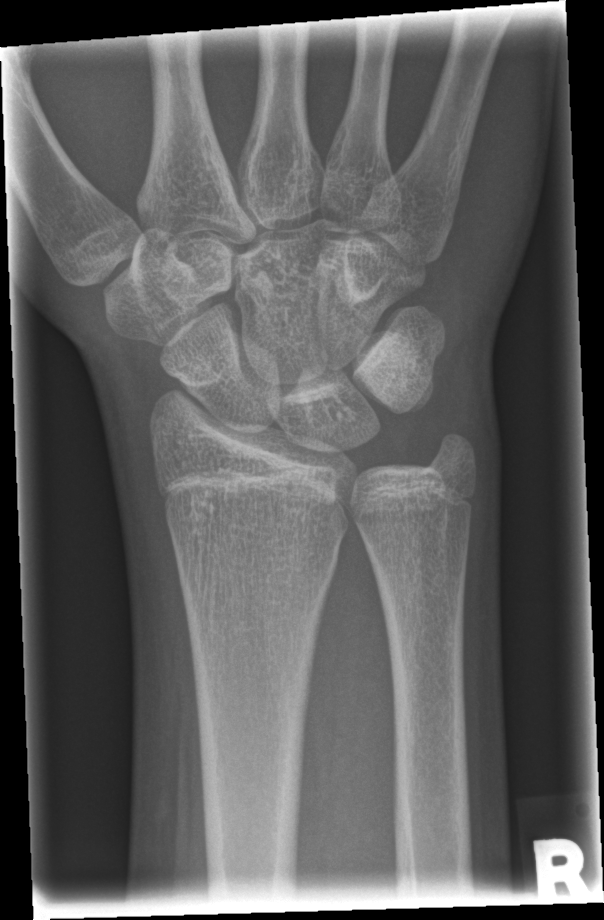 PA/AP projection | right wrist X-ray:
fracture: none labeled